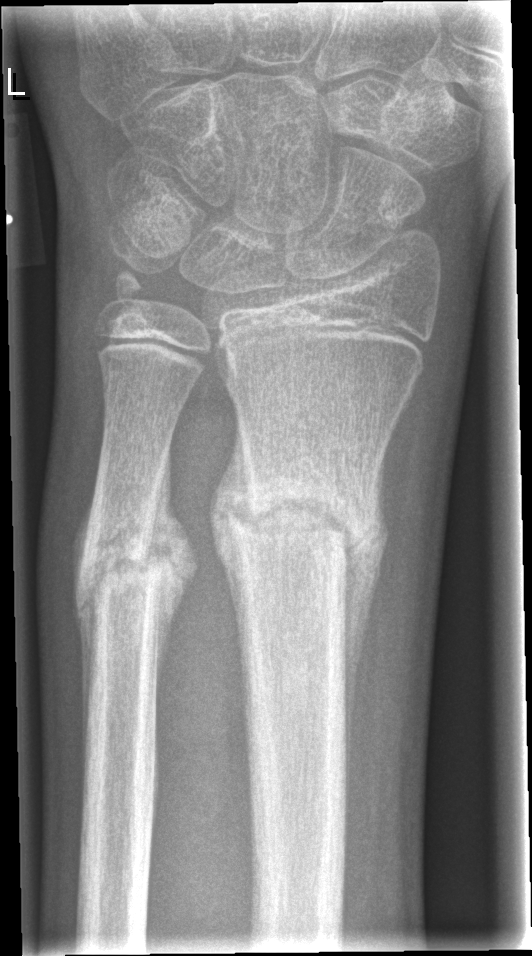 PA/AP view · left plain radiograph of the wrist:
AO/OTA = 23-M/3.1; 23u-E/7
periosteal thickening = [x1=337, y1=454, x2=391, y2=823]; [x1=209, y1=413, x2=254, y2=744]; [x1=144, y1=434, x2=200, y2=690]; [x1=70, y1=482, x2=101, y2=798]
bone fracture = [x1=226, y1=471, x2=382, y2=570], [x1=81, y1=497, x2=168, y2=615], [x1=95, y1=260, x2=162, y2=325]